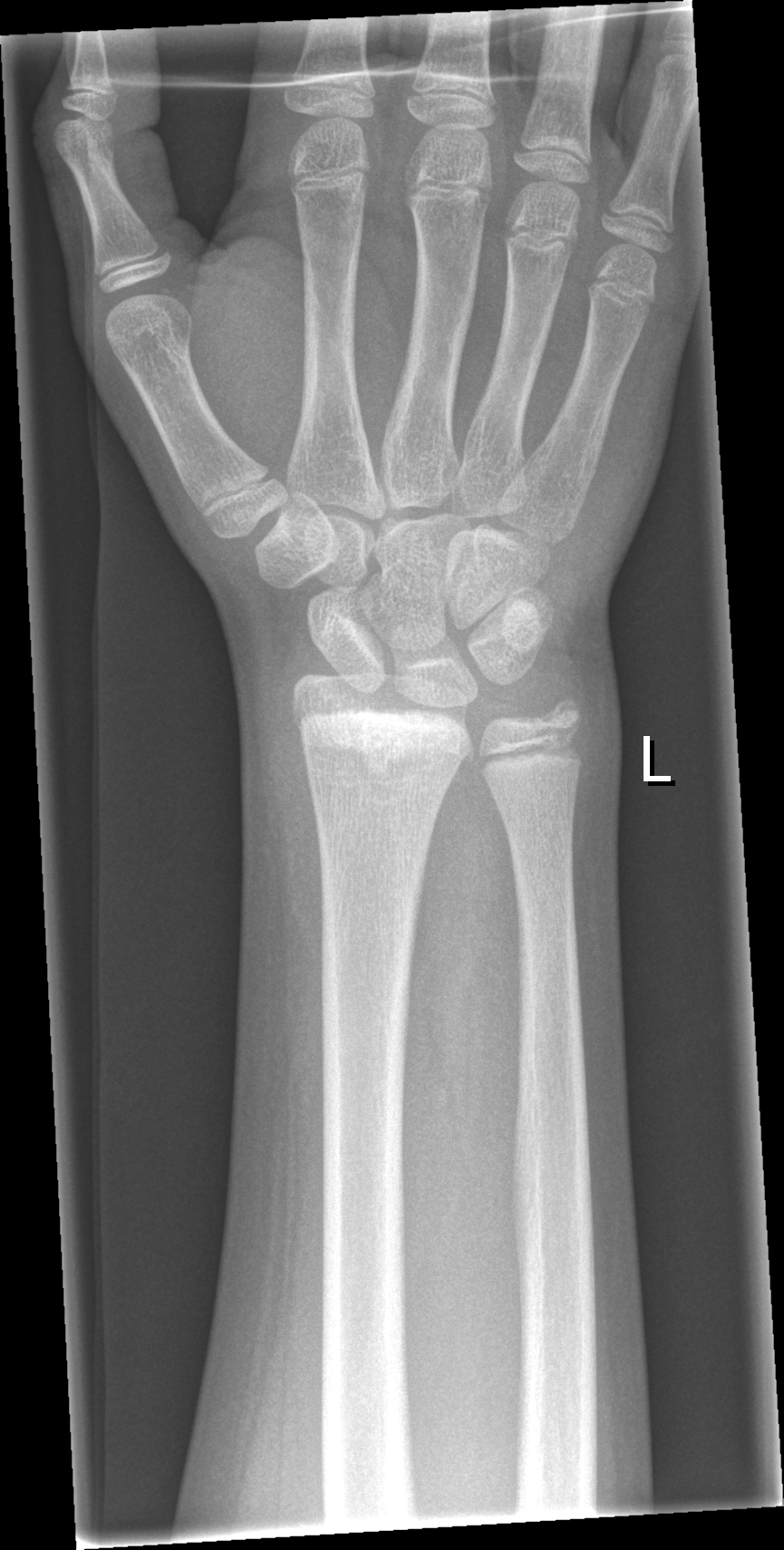

AP; left wrist plain film; initial study:
• Pixel coordinates, top-left origin, xyxy.
• Bone fractures — bbox(287, 695, 477, 776), bbox(529, 688, 590, 751).
• AO code 23r-E/2.1; 23u-E/7.